Rt wrist plain film; posteroanterior; age 11.8 y, male; acquired on Siemens:
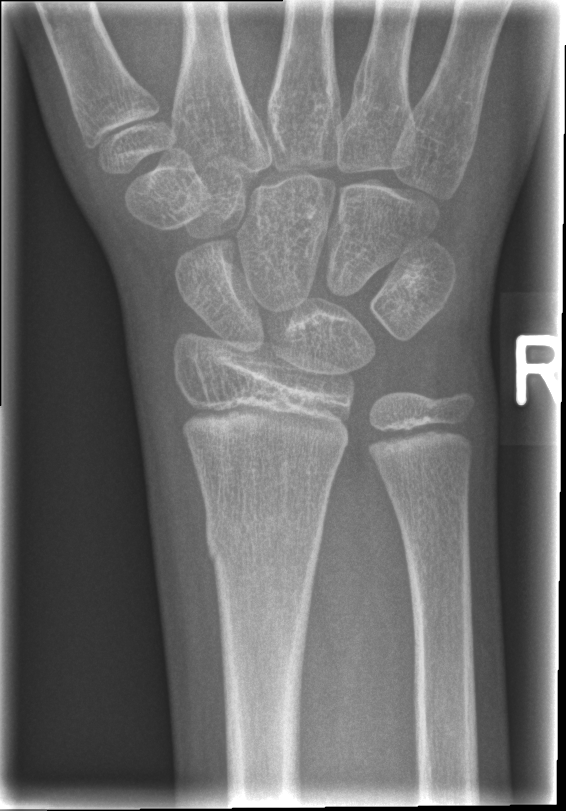
Fx: 200 498 326 572
AO/OTA: 23r-M/2.1